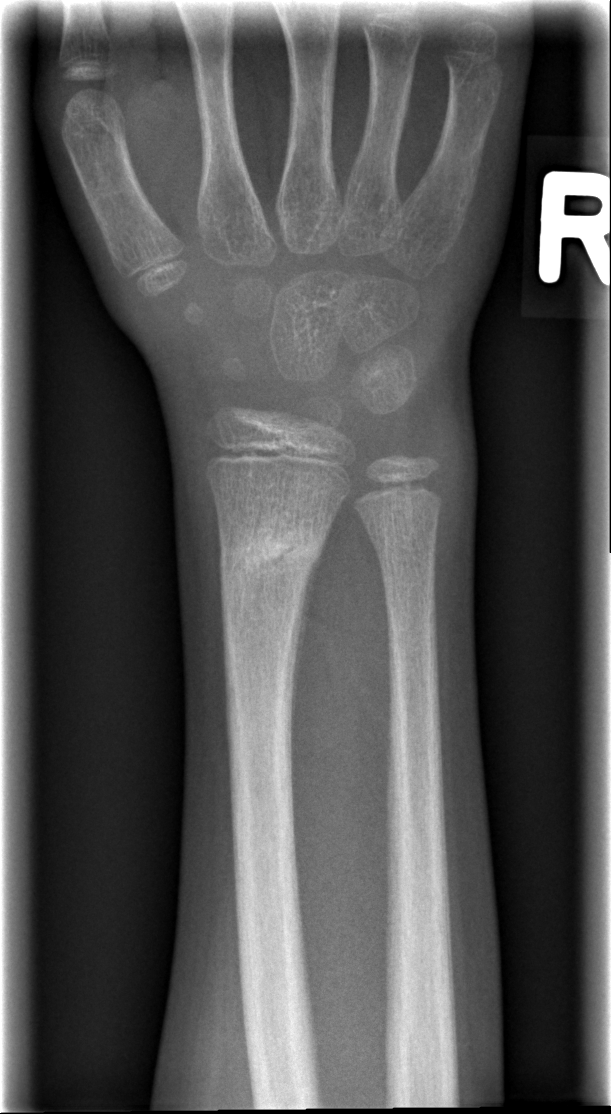 Right wrist plain film; PA/AP:
One periosteal thickening at <292,559>-<321,715>.
Reduced bone mineral density.
Fx identified at <216,517>-<329,588>.
AO code 23r-M/2.1.